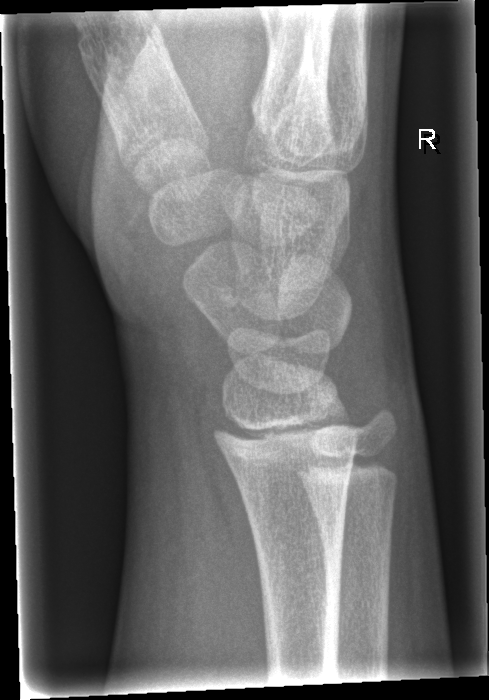

R wrist plain film, lateral projection, 8.5-year-old boy.
Findings: No fracture labeled.